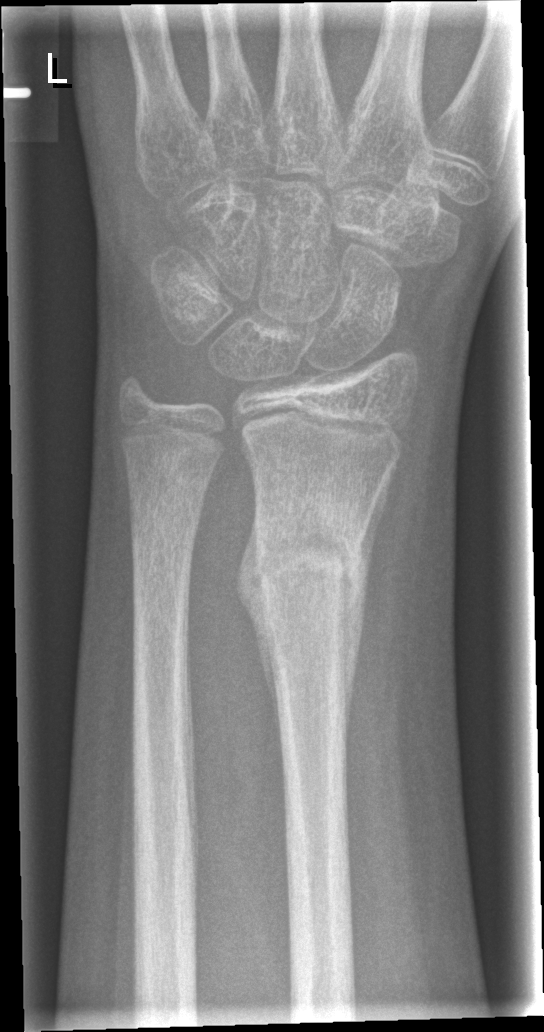 L wrist radiograph; posteroanterior view; girl, 10.1 yo; follow-up study; image 78.3 mm wide —
(bounding boxes in image-pixel xyxy)
Periosteal new bone: 343 460 394 753 | 231 504 285 757
AO code: 23r-M/3.1
Fx: 243 502 373 594